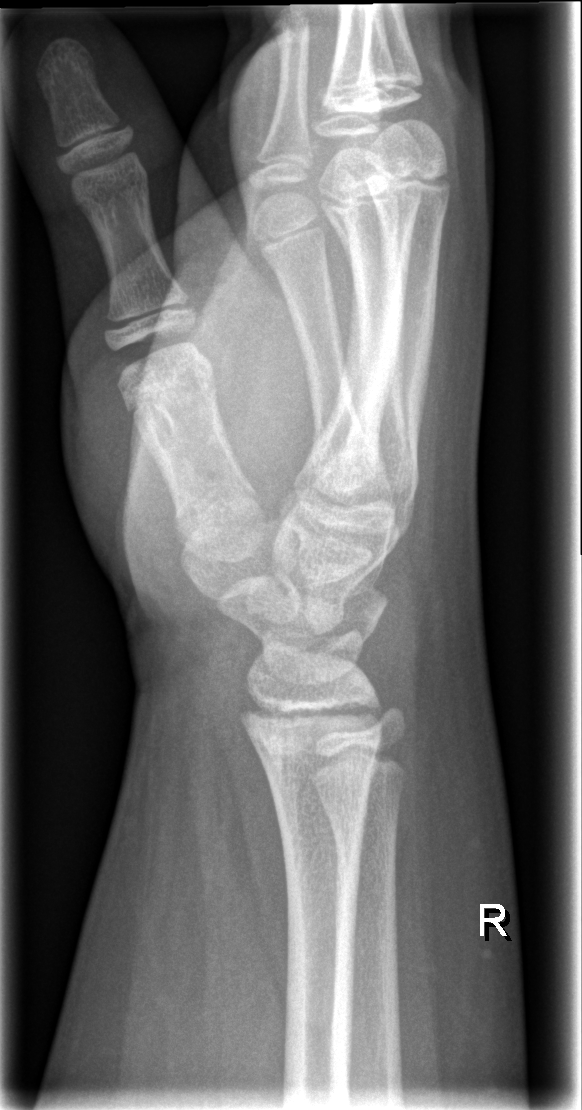
Lat; R wrist plain film; boy, 11.6 yo; 582x1110.
FINDINGS — No fracture bounding box.